Right wrist X-ray, AP projection, 9.6-year-old girl, 651x1112

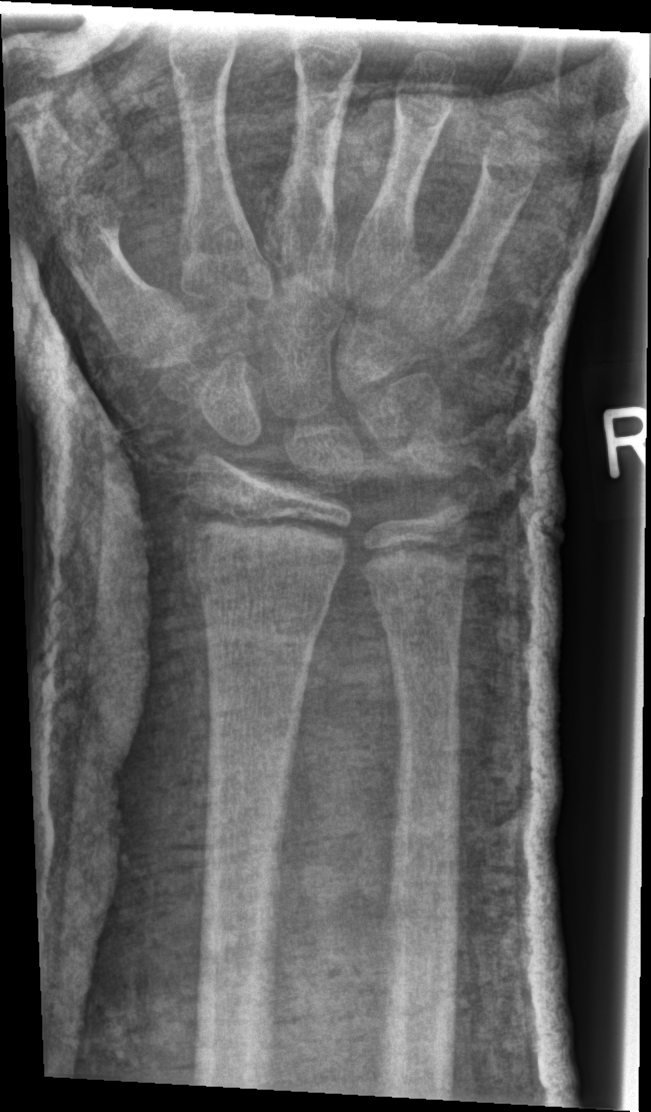 • Fracture — 180 535 339 627.
• AO code 23r-M/2.1.